Frontal · Lt wrist radiograph · 12.6y F · follow-up study
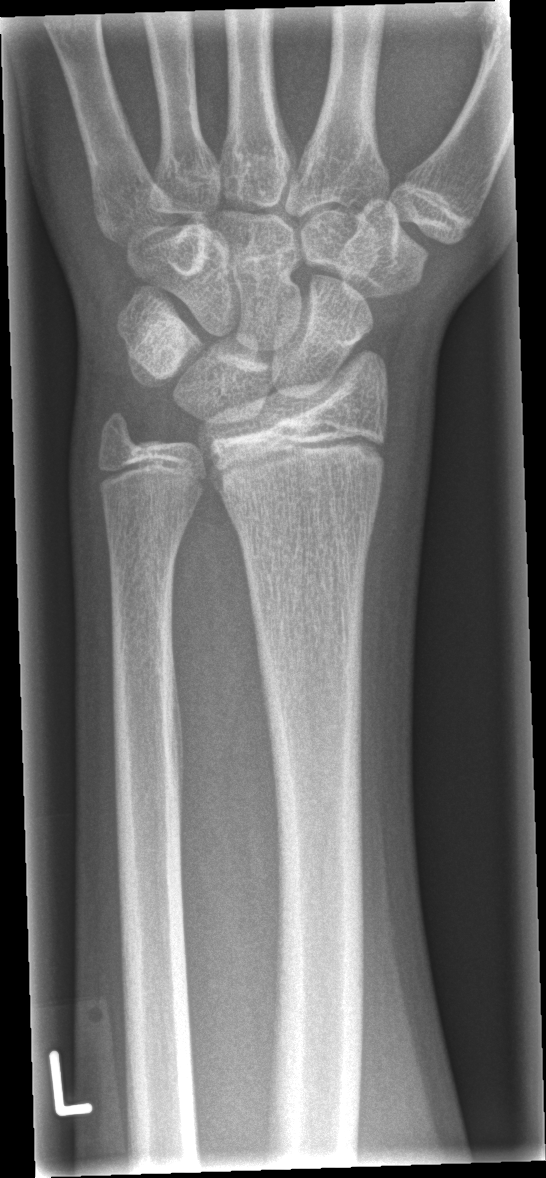 FINDINGS — No fracture bounding box.